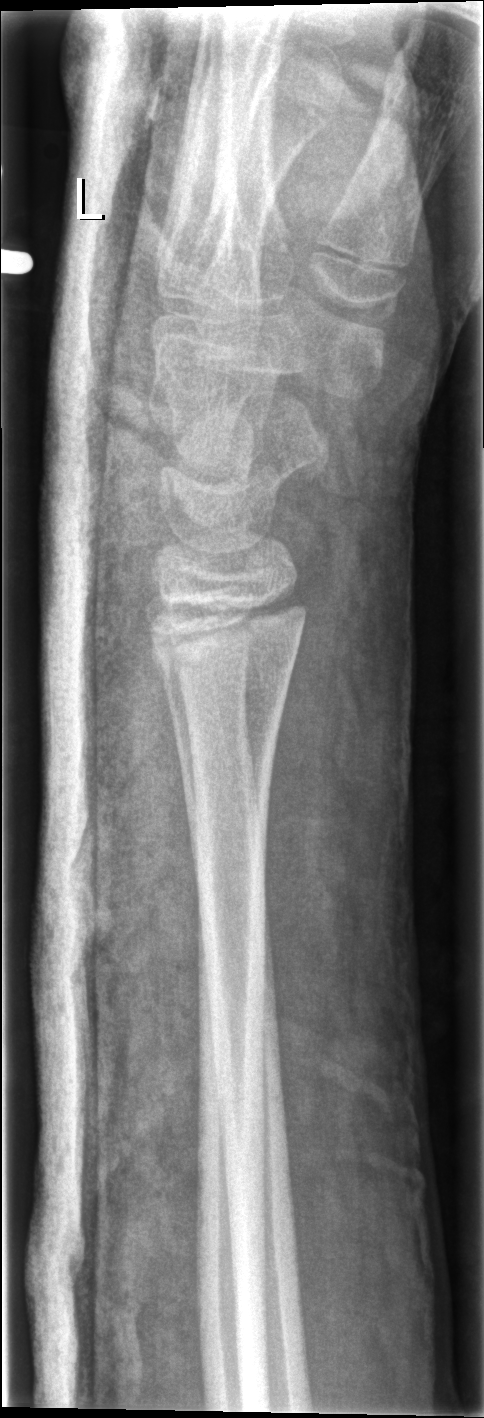 Lat projection · left wrist plain film · age 12.5 y, male · imaged through cast —
(pixel coordinates, top-left origin, xyxy)
Q: Any fracture seen?
A: Fracture: bbox(145, 584, 309, 684)